Rt wrist plain film | lateral | in cast | 572x730

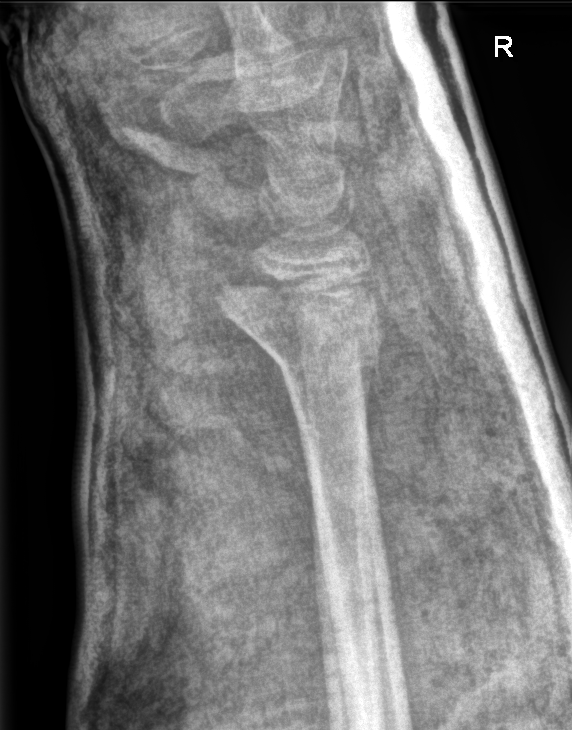 Bone fracture identified at bbox(211, 264, 391, 380).